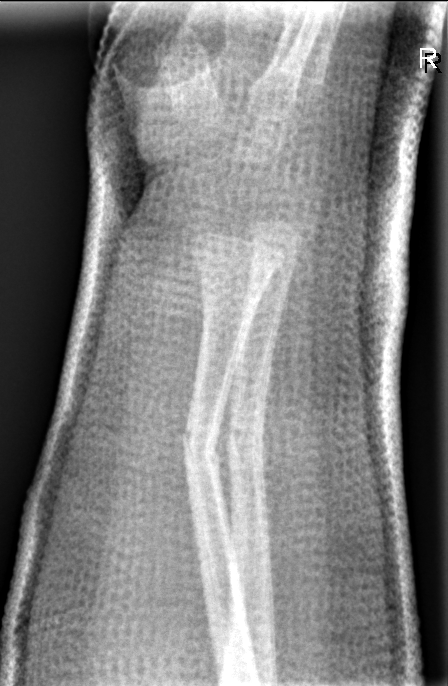

Lateral | Rt pediatric wrist radiograph | cast present | acquired on Siemens.
{"_coords": "boxes as x1,y1,x2,y2 (top-left / bottom-right, pixel units)", "ao": "22-D/2.1", "fracture": "2 @ 177,415,227,473\n  224,420,267,462"}